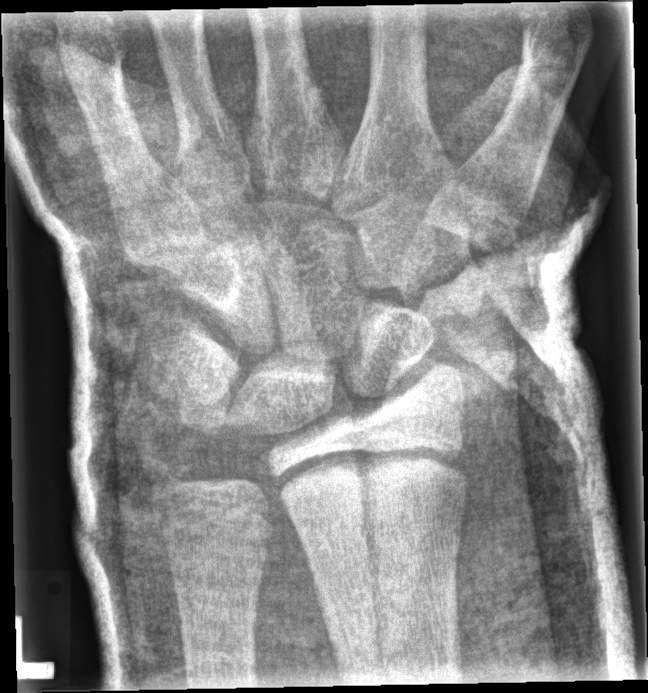

Left wrist X-ray; PA/AP view; 13.3y F; cast in situ; image width 93.3 mm:
FINDINGS: Fracture — (left=278, top=434, right=471, bottom=523).